Right wrist X-ray; lateral projection; pediatric patient (female, age 8.1). 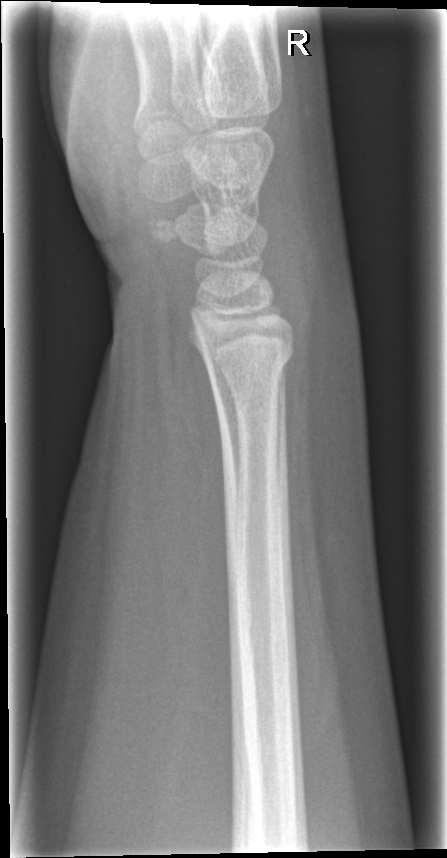

FINDINGS: Bone fracture identified at 204 338 300 401.